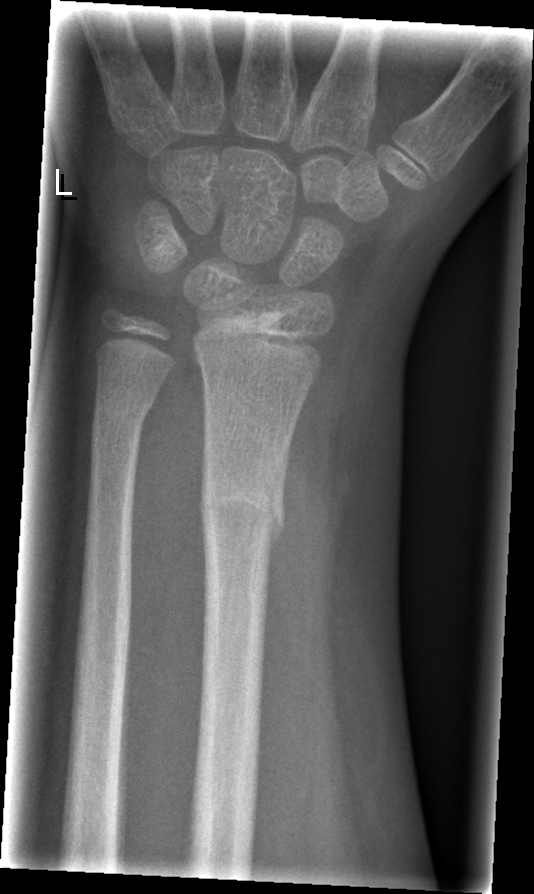

Frontal projection | L wrist X-ray | 8.3-year-old girl | acquired on Siemens | image size 534x894.
• Fx identified at [x1=196, y1=465, x2=288, y2=550] [x1=87, y1=380, x2=158, y2=440].
• Fracture classified AO/OTA 23-M/2.1.